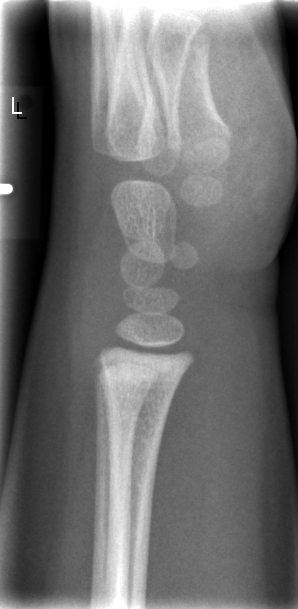
Lateral projection, left wrist X-ray, female, 4.4 yo, 298 x 609 px:
No fracture annotation.